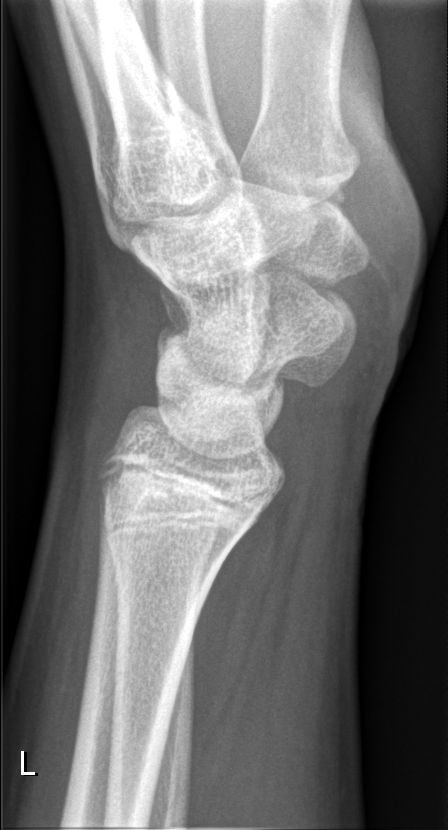
Lat view · Lt wrist plain film · 15-year-old male · findings marked uncertain by the reading radiologist —
bone fracture = none labeled